Left wrist radiograph; PA/AP view; pediatric patient (girl, age 6): 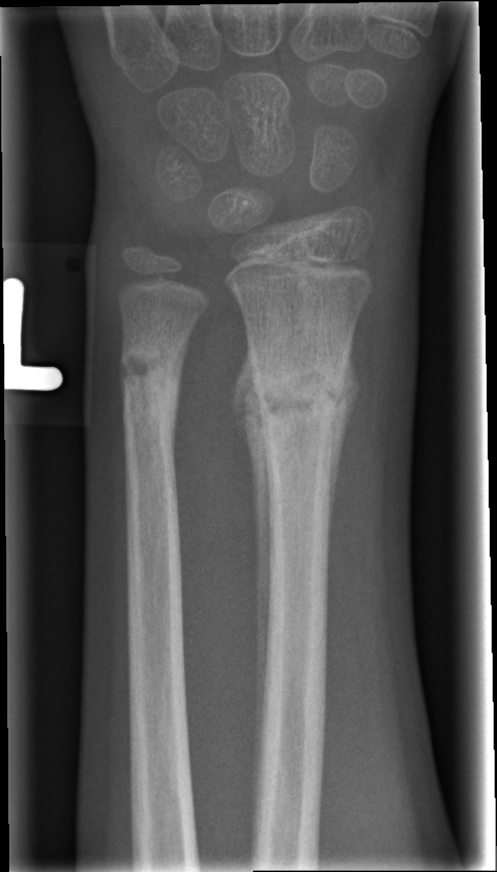
* Coordinates are [x1, y1, x2, y2] in image pixels.
* Osteopenia.
* Periosteal reaction — 230 333 276 846 | 327 330 362 563.
* Fracture identified at 248 354 348 434
  118 343 185 421.
* Fracture classified AO/OTA 23-M/3.1.